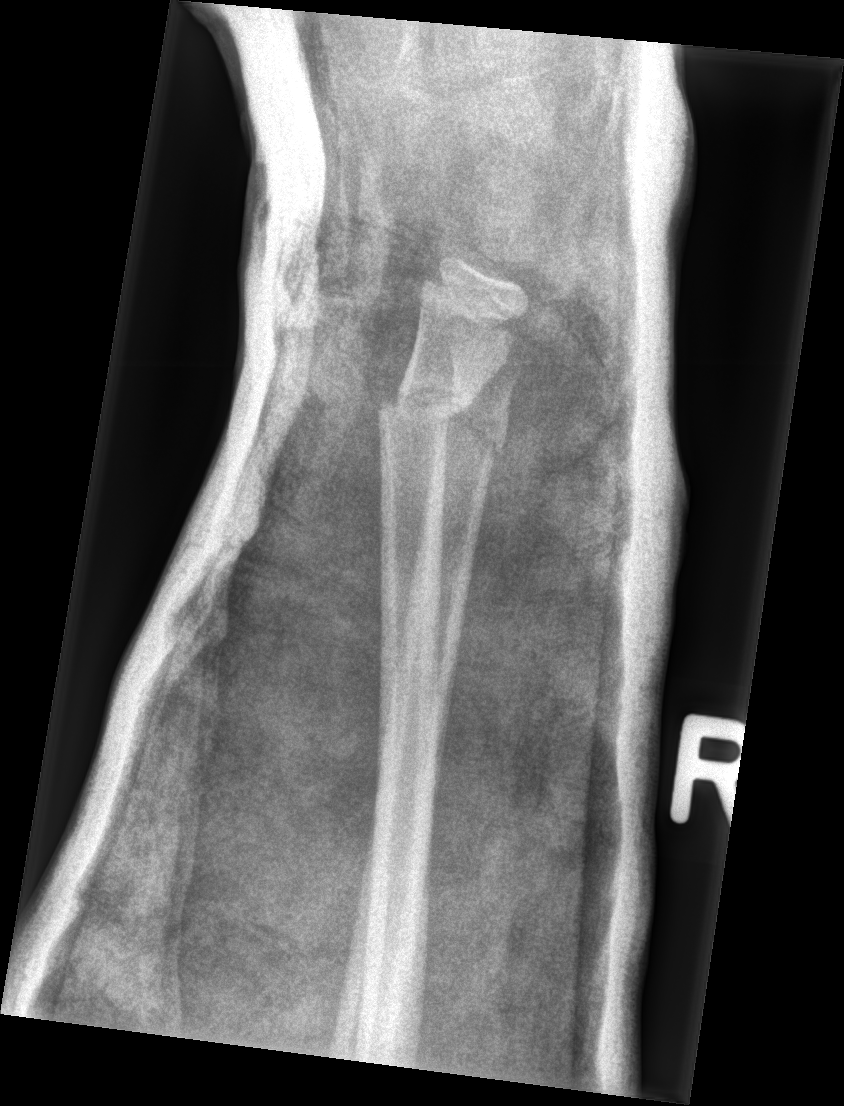
Lateral | right wrist plain film | cast in situ
AO/OTA classification: 23-M/3.1. Fracture: 400,381,517,486 | 370,371,457,433.